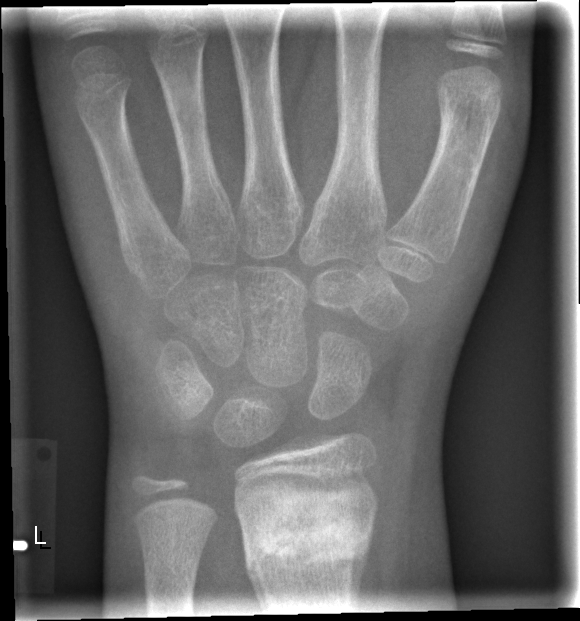
Lt wrist plain film, PA/AP, 8.1y F, 580 x 621 px:
* Periosteal new bone: [349, 538, 372, 599] [244, 548, 267, 601].
* One bone fracture at [236, 499, 375, 580].